Lateral view; left wrist plain film — 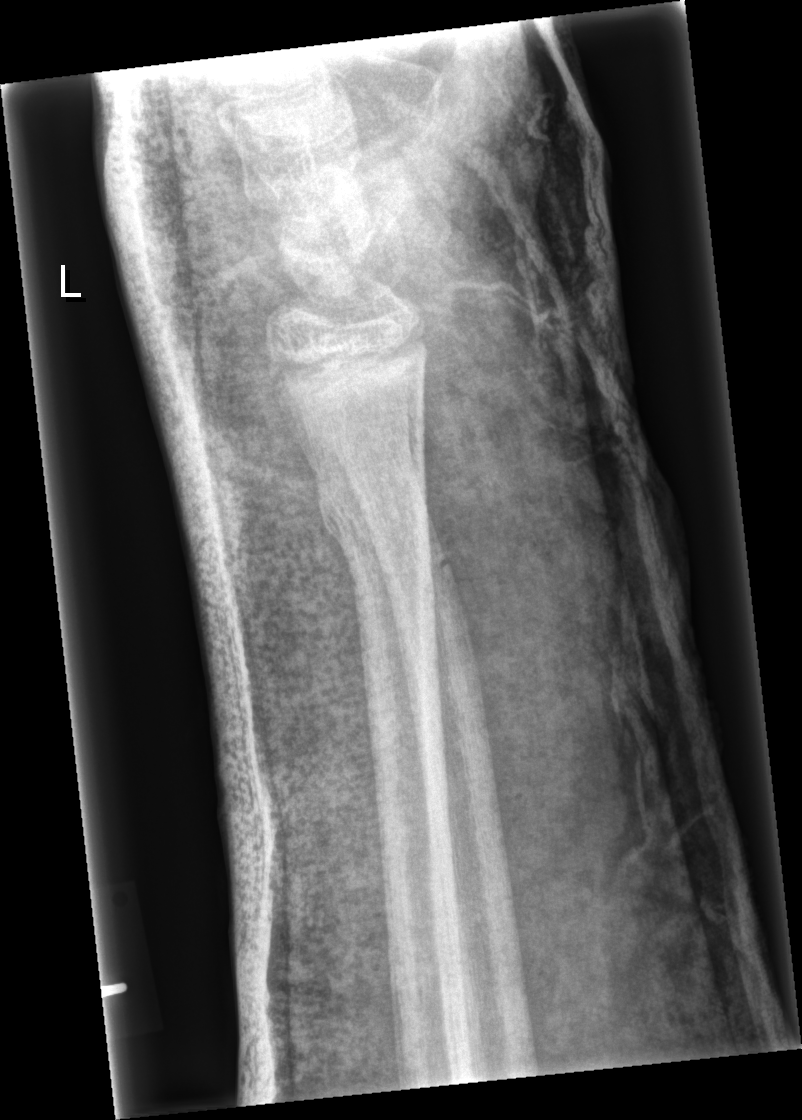 Q: Any fracture seen?
A: Bone fracture identified at (308, 466, 435, 578); (370, 532, 462, 610)